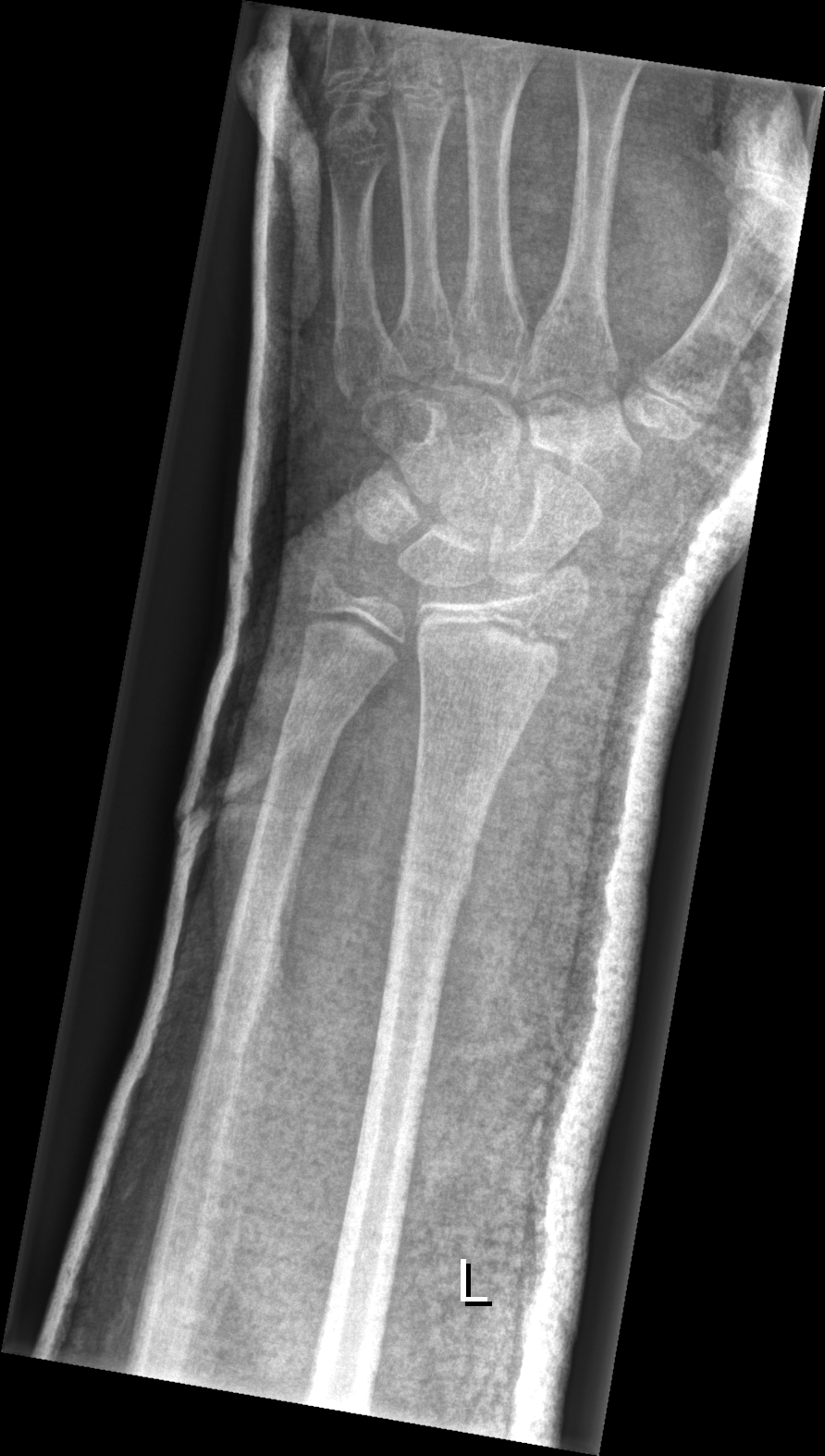 Left wrist XR | PA | 12.1-year-old boy | subsequent exam | imaged through cast —
Q: Is there a fracture?
A: Two fractures at 400,848,475,902 | 275,710,347,760
Q: AO code?
A: AO code 22r-D/2.1; 23u-M/2.1